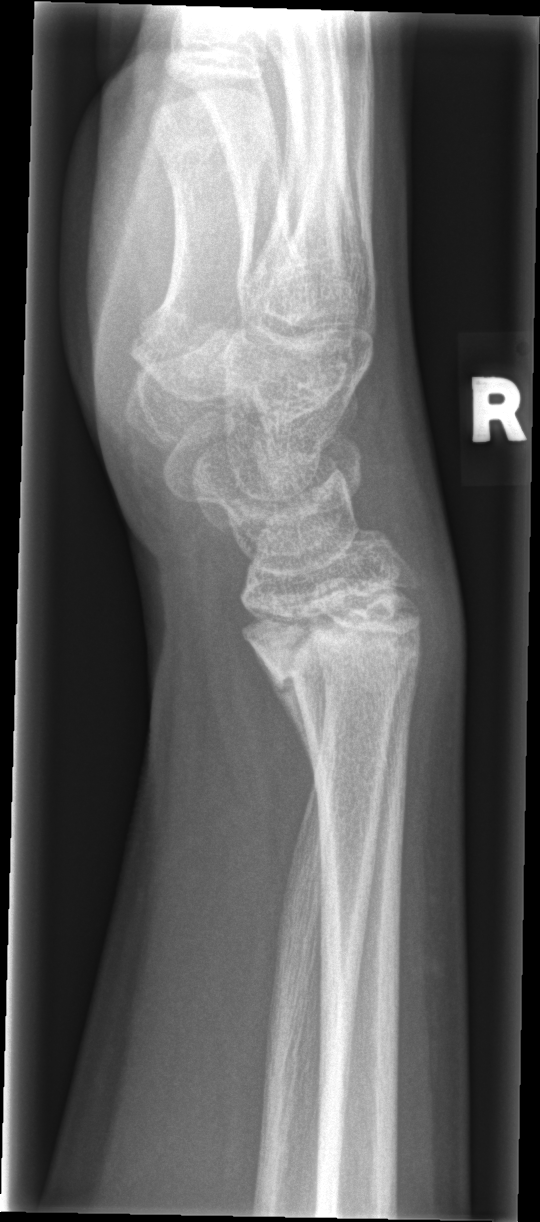

Lateral projection, right pediatric wrist radiograph, 13.4-year-old male, follow-up study:
Findings: (boxes as x1,y1,x2,y2 (top-left / bottom-right, pixel units)) Fx identified at bbox(238, 581, 424, 705). Periosteal thickening — bbox(251, 641, 318, 783). Osteopenia.